PA view; Rt wrist radiograph; follow-up study; cast present; Siemens — 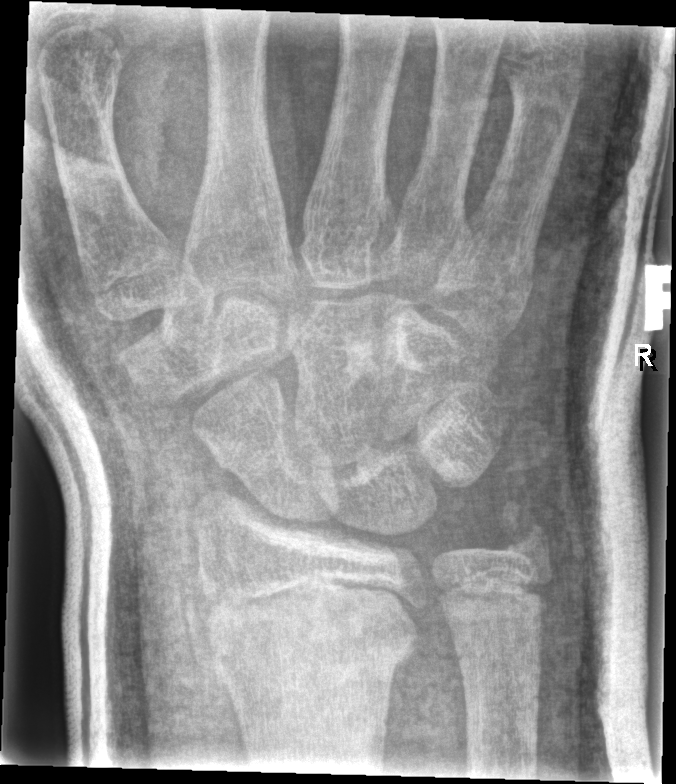
Fracture classified AO/OTA 23r-M/3.1; 23u-E/7.
Bone fractures — <208,613>-<420,699>; <493,488>-<556,571>.